Right wrist plain film | lateral view | 15.8-year-old male. 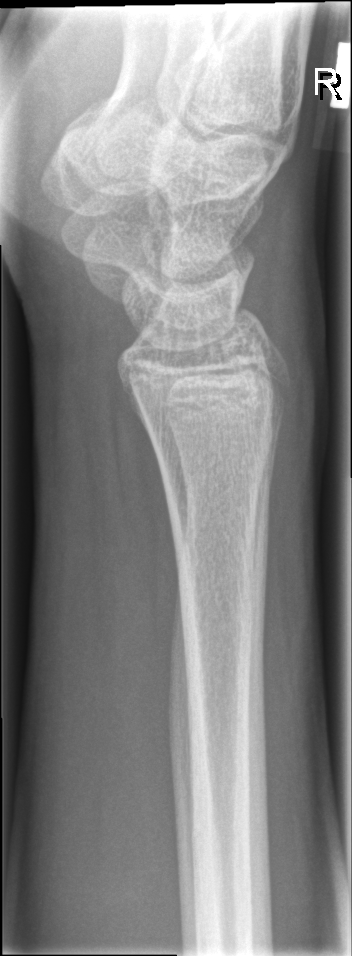
No fracture bounding box.